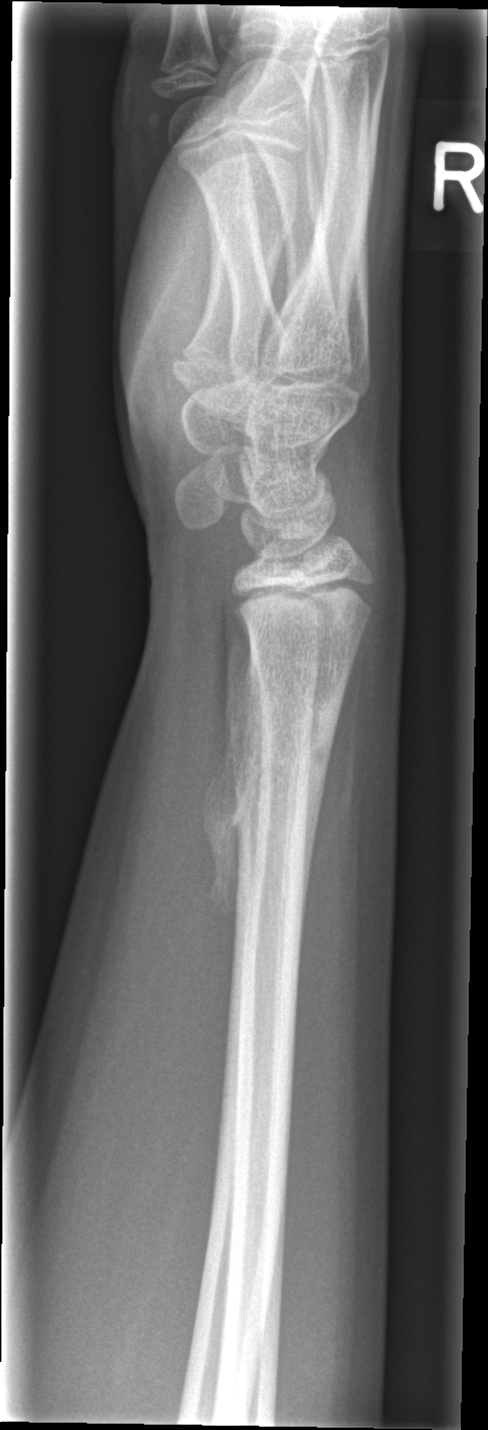 Right pediatric wrist radiograph · lateral view · age 13.1 y, female —
{"boneanomaly": "bbox(195, 647, 359, 923)", "fracture": "none labeled"}